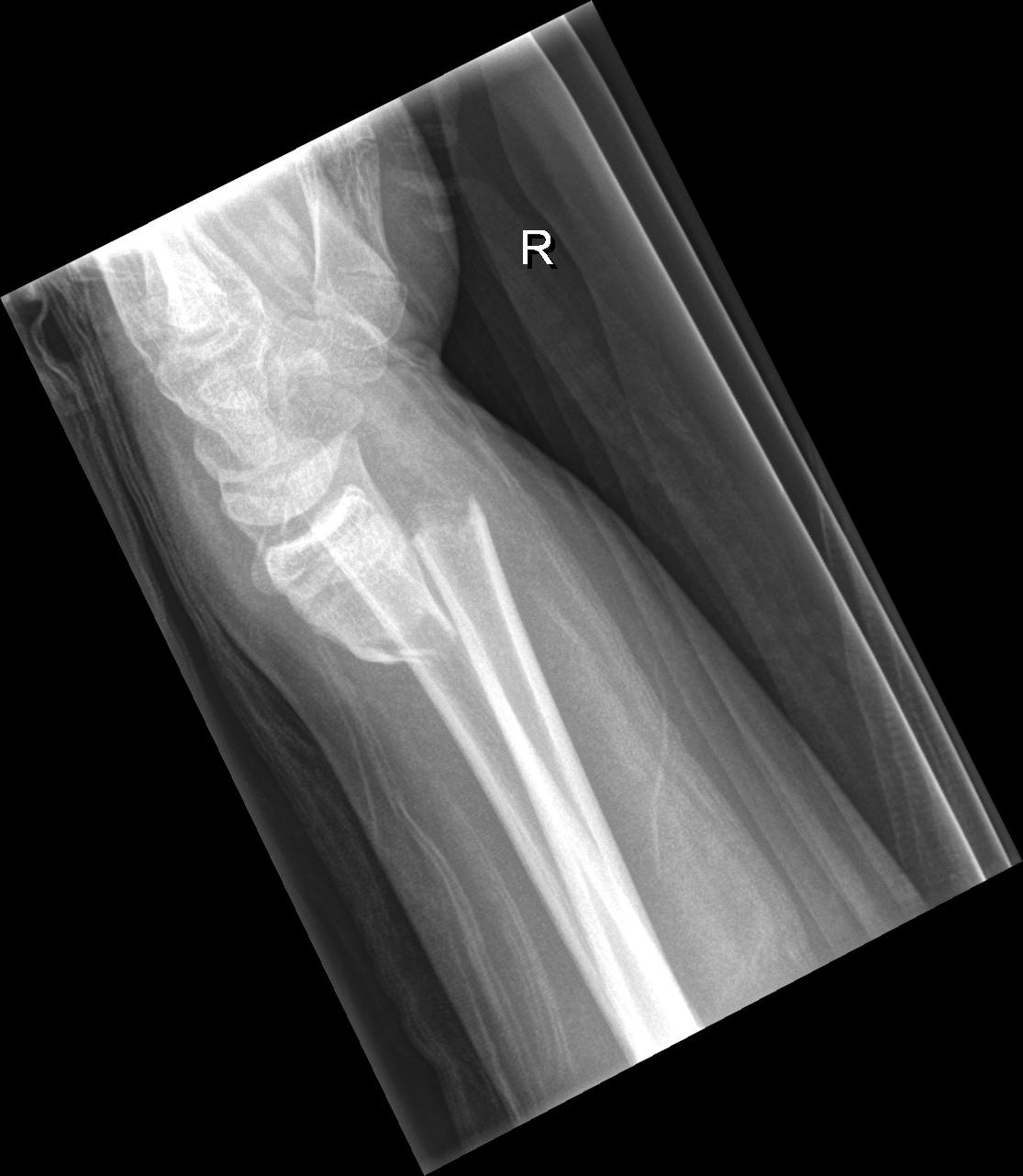
Lat view, R wrist plain film, 13.1-year-old boy
Bone fracture = 1 @ 341,488,486,672
AO code = 23r-M/3.1; 23u-E/1